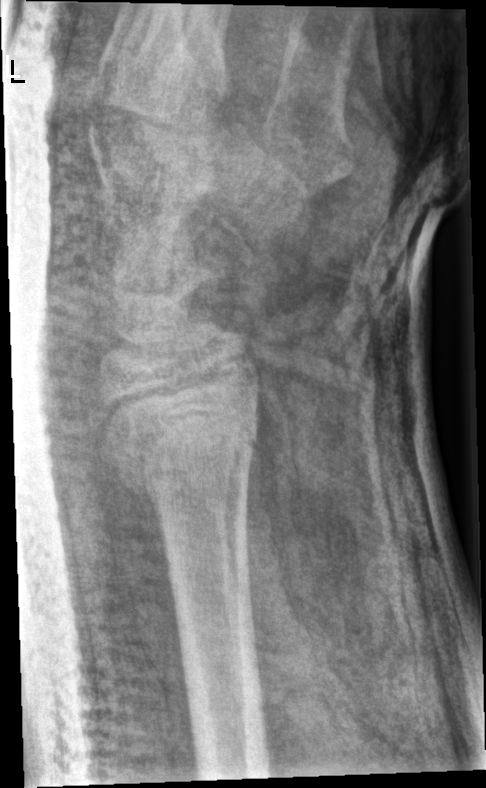 Lat, left wrist XR, in cast, 486 by 788 pixels:
Coordinates are [x1, y1, x2, y2] in image pixels.
Fracture: (left=97, top=405, right=264, bottom=511).